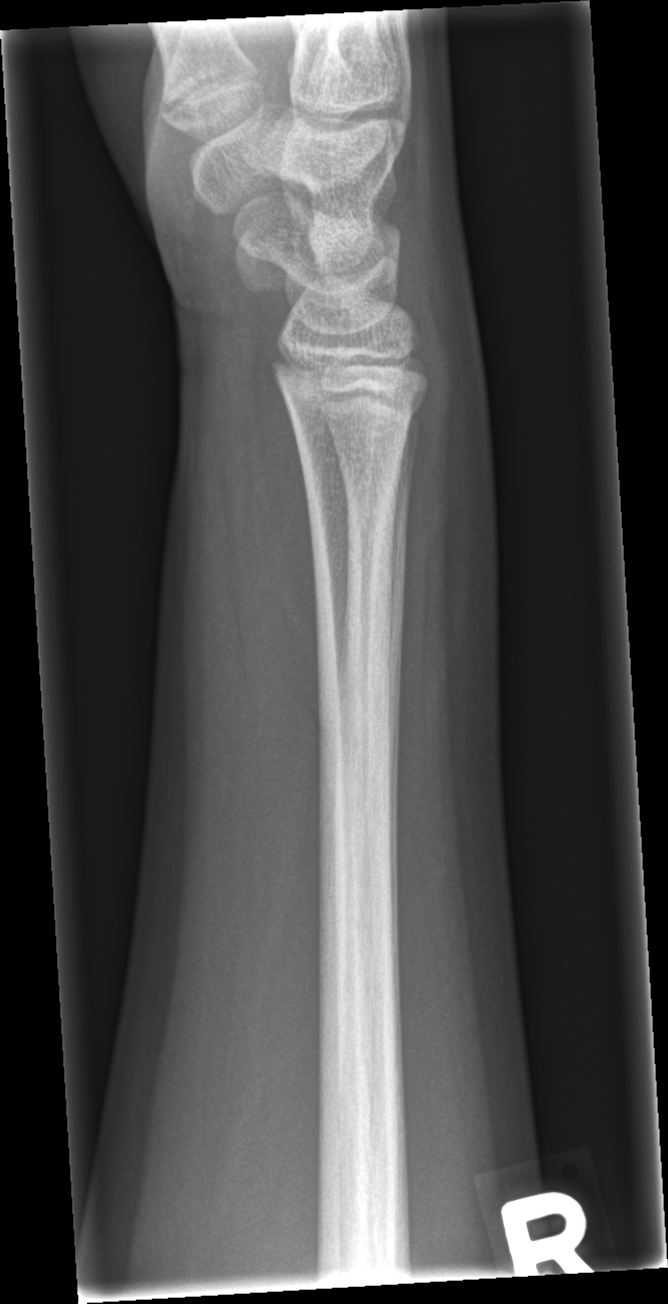 Lateral | right wrist radiograph | boy, 12.4 yo —
• Fracture: none labeled.